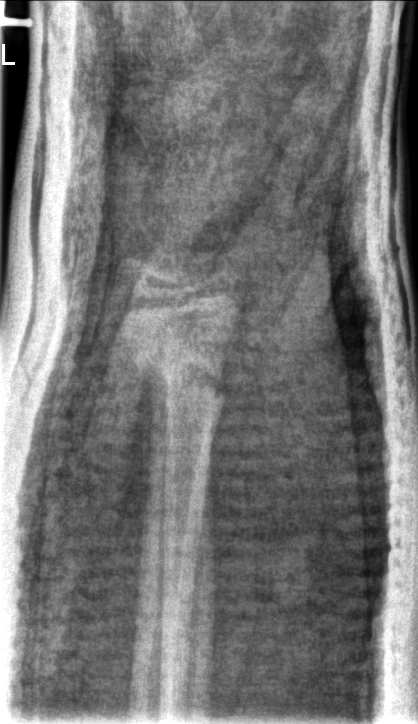
L wrist X-ray; lateral projection; pediatric patient (girl, age 8.9); cast present; 418 by 724 pixels —
(coordinates are [x1, y1, x2, y2] in image pixels)
Fracture: 1 @ (128, 336, 224, 407)
AO/OTA: 23r-M/3.1; 23u-E/7